Left wrist XR; PA view:
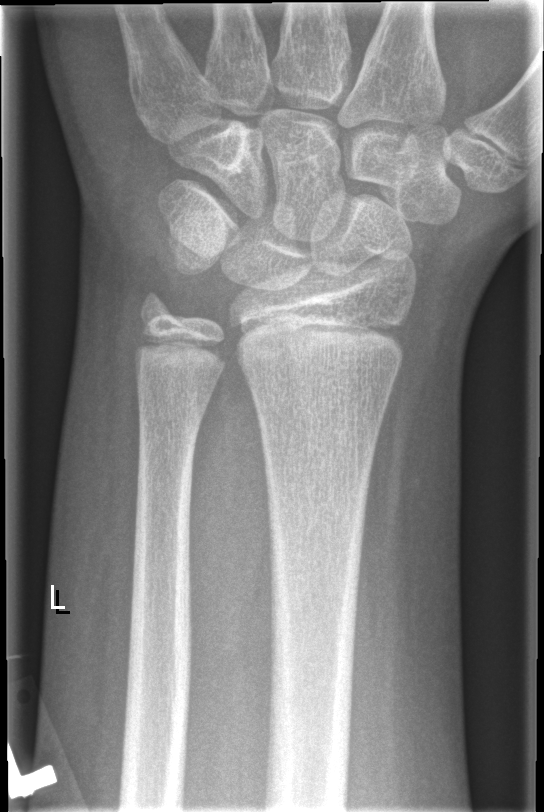
No fracture labeled.